Lat view, Rt wrist plain film, 14.1-year-old male, follow-up, cast present.
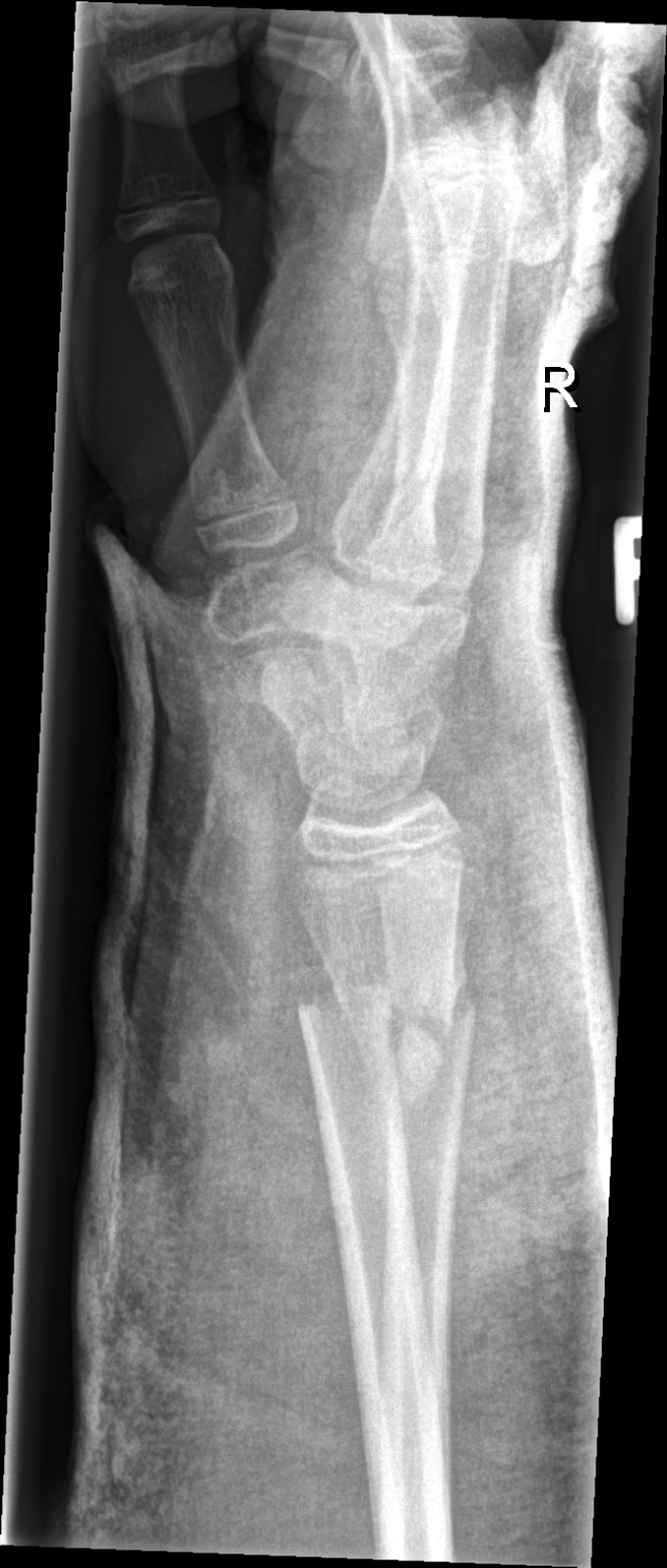
FINDINGS — AO/OTA classification: 23-M/3.1; 23u-E/7. Fx: (295, 963, 477, 1087).